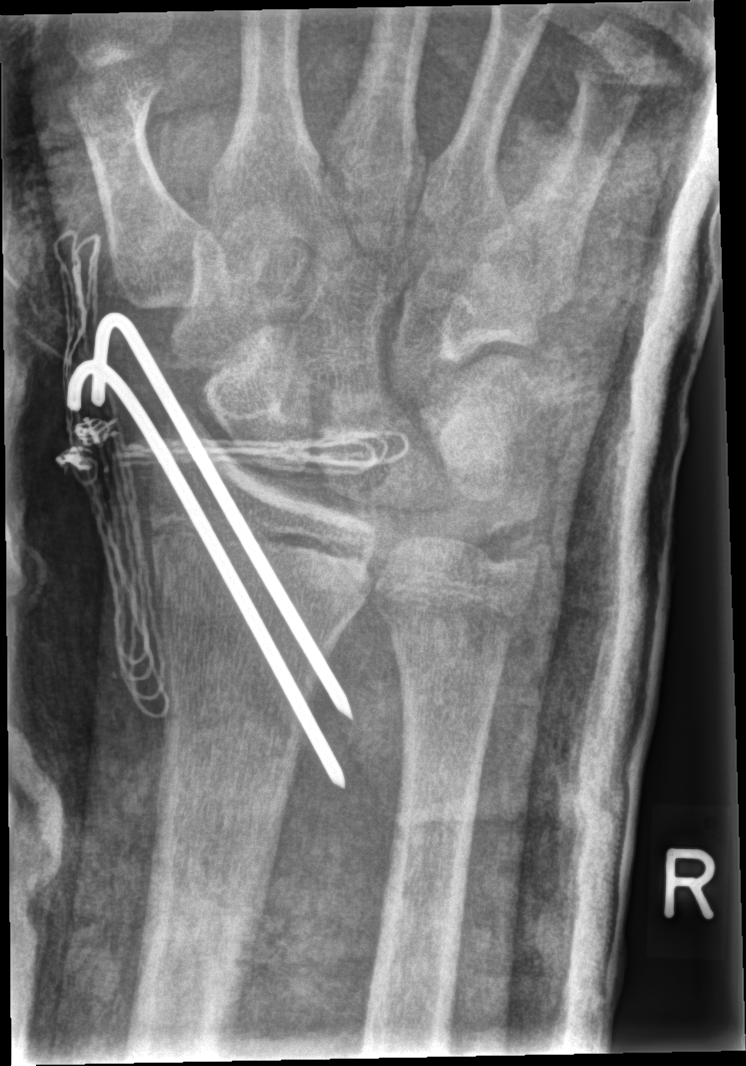 PA/AP; R pediatric wrist radiograph; 15.6y M; imaged through cast; 746 x 1066 px:
Hardware = 1 @ [62, 301, 364, 799]
Fracture = [148, 517, 377, 610] [483, 515, 543, 579]